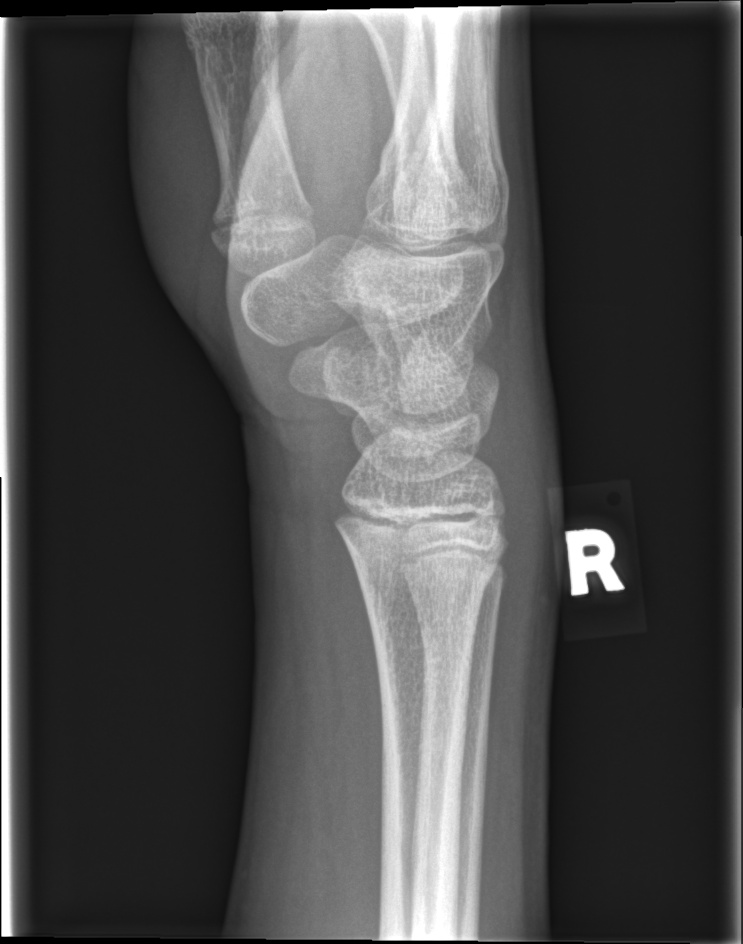
Lat view, right wrist X-ray, male, 13.8 yo
Findings: Fracture: [x1=349, y1=552, x2=502, y2=609].